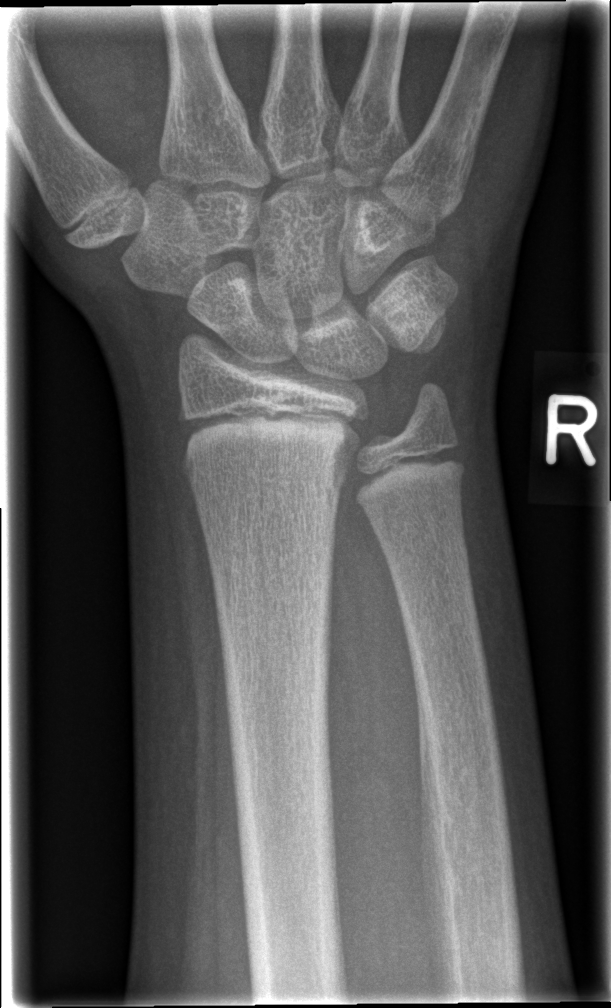

Rt pediatric wrist radiograph; AP
* Bone variant — 321 313 485 547.
* No Fx annotated.